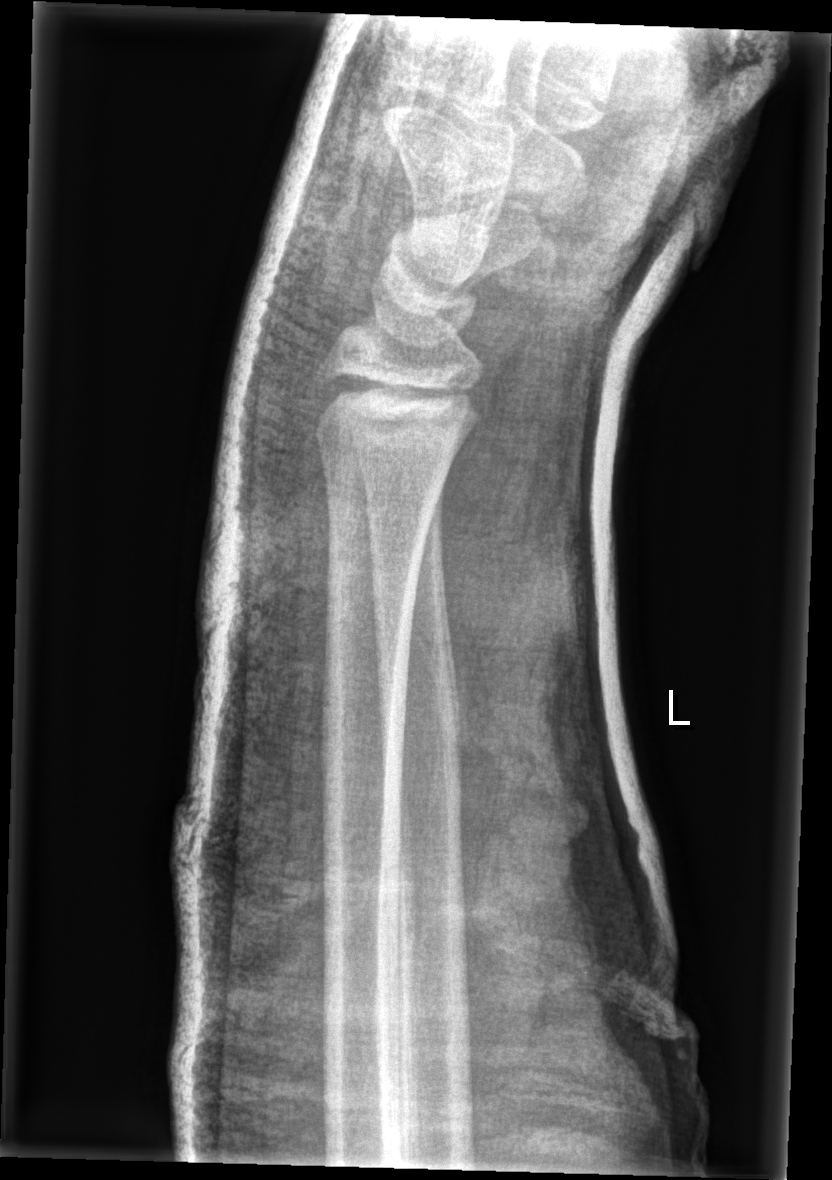
Lt wrist radiograph; lateral projection; age 12.9 y, male
fracture = present but not clearly seen in this view
AO code = 23r-E/1; 23u-E/7